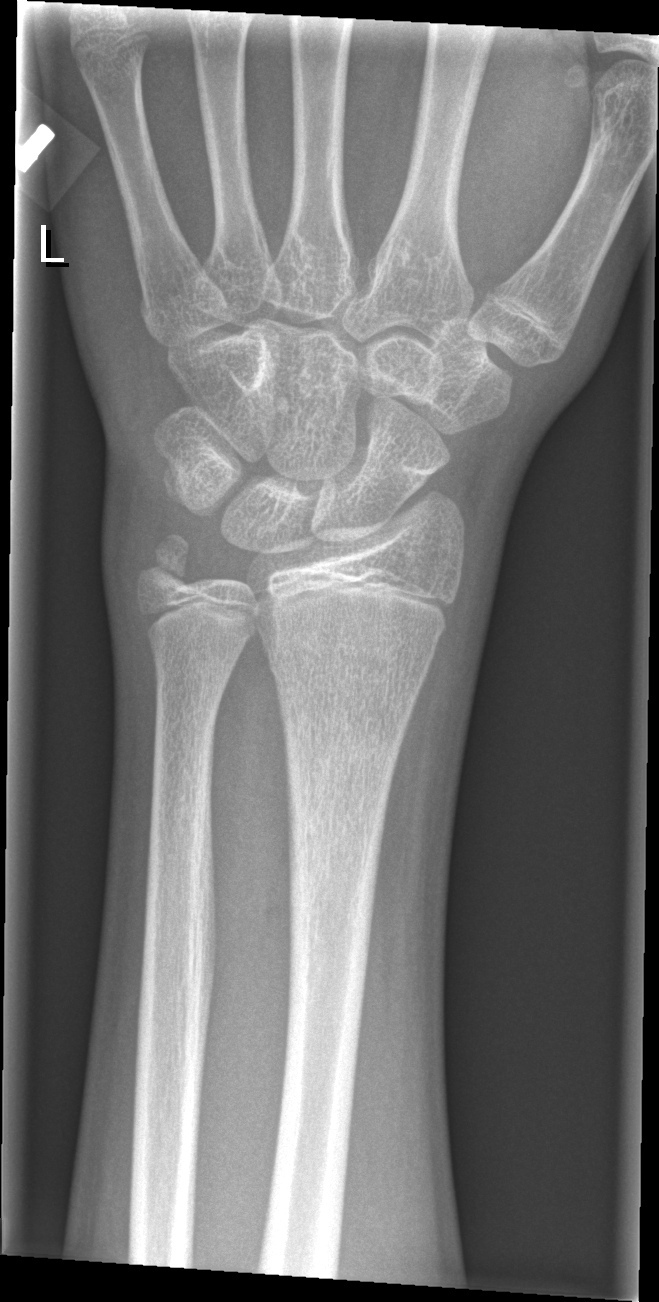
L wrist radiograph · posteroanterior · boy, 15 yo · follow-up · detector: Siemens.
Boxes as x1,y1,x2,y2 (top-left / bottom-right, pixel units). Fracture: <261,627>-<439,692> <135,528>-<198,602>. Fracture classified AO/OTA 23r-M/2.1.